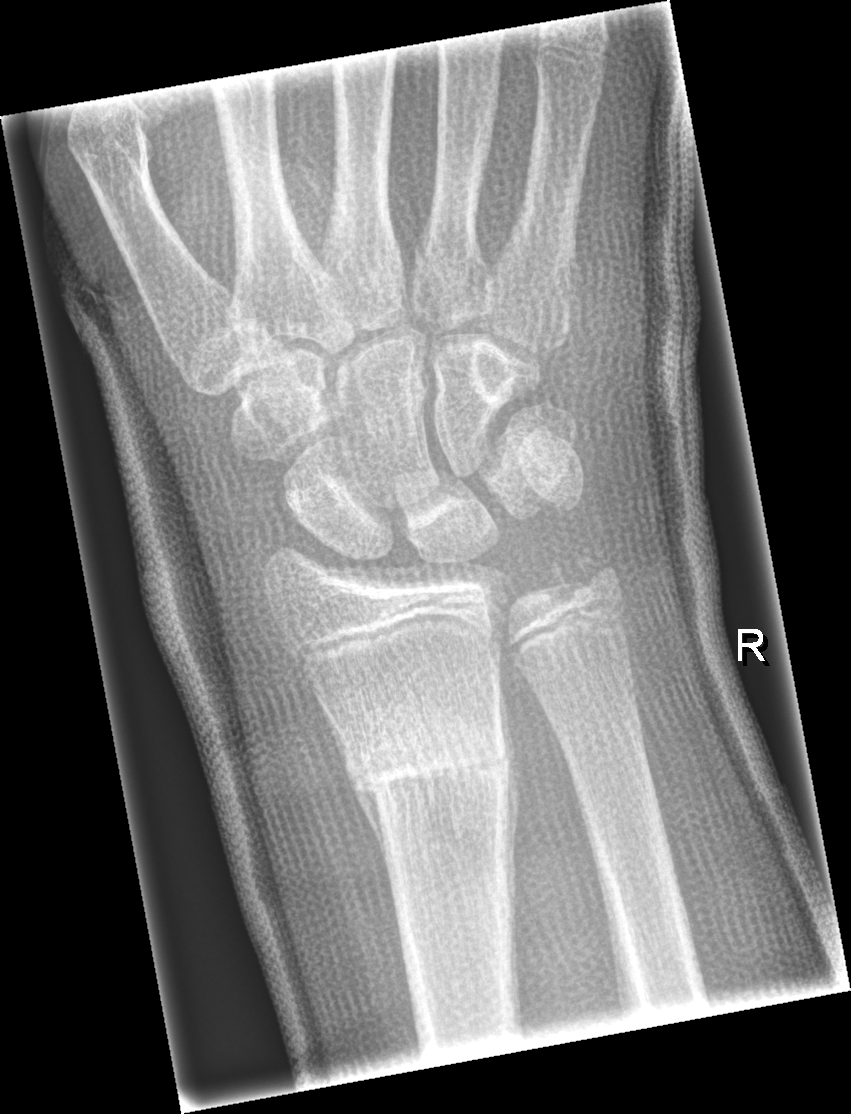
PA view | Rt wrist X-ray | 16.2y M | imaged through cast | Siemens —
Boxes as x1,y1,x2,y2 (top-left / bottom-right, pixel units). Fx — <345,711>-<514,819>, <543,542>-<624,603>. Fracture classified AO/OTA 23r-M/3.1; 23u-E/7.